PA/AP | R plain radiograph of the wrist | imaged through cast
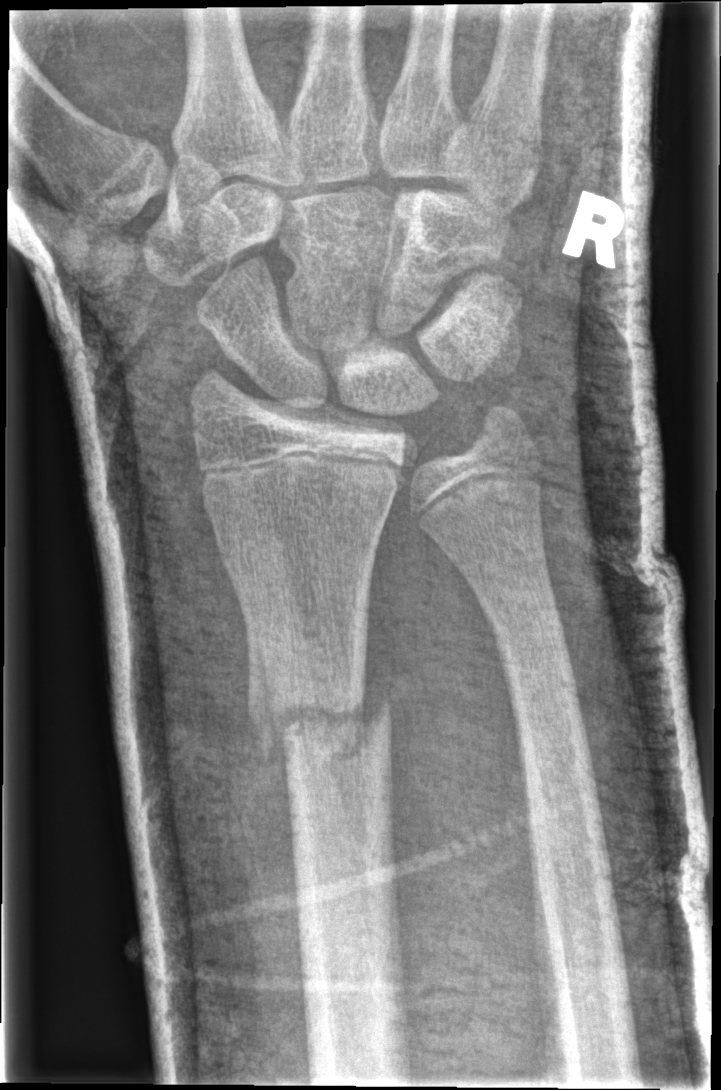
(pixel coordinates, top-left origin, xyxy)
Fracture: 243,662,399,783
  478,570,573,666
  464,393,534,456